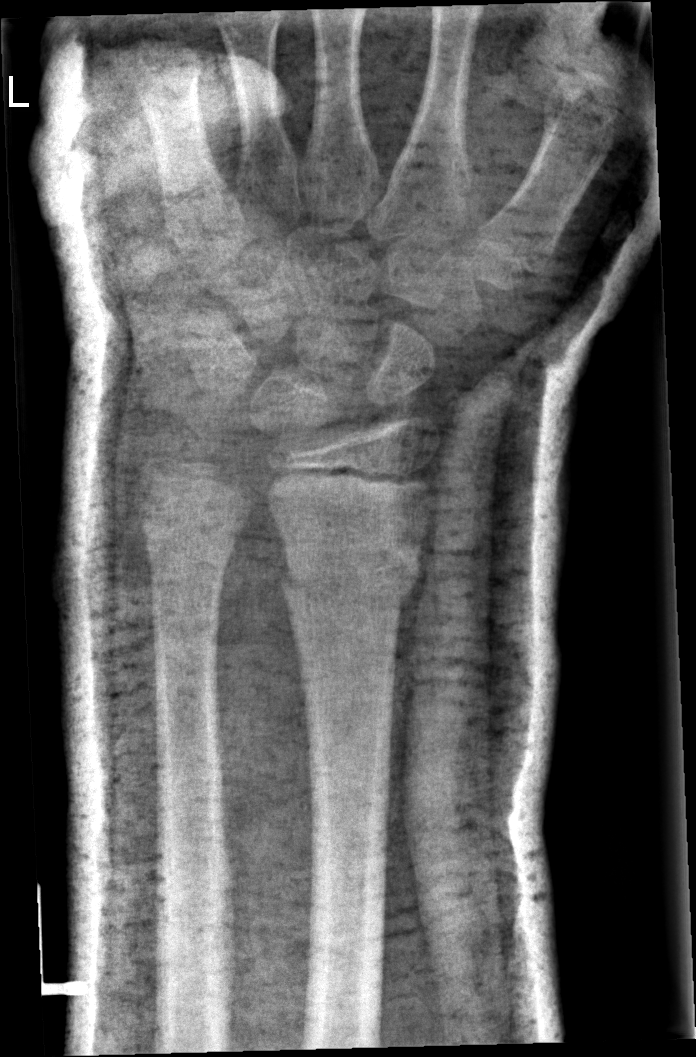 PA/AP view | left wrist XR
(bounding boxes in image-pixel xyxy)
AO/OTA: 23r-M/3.1; 23u-M/2.1
Fx: 2 @ (280, 547, 410, 618); (138, 497, 244, 574)